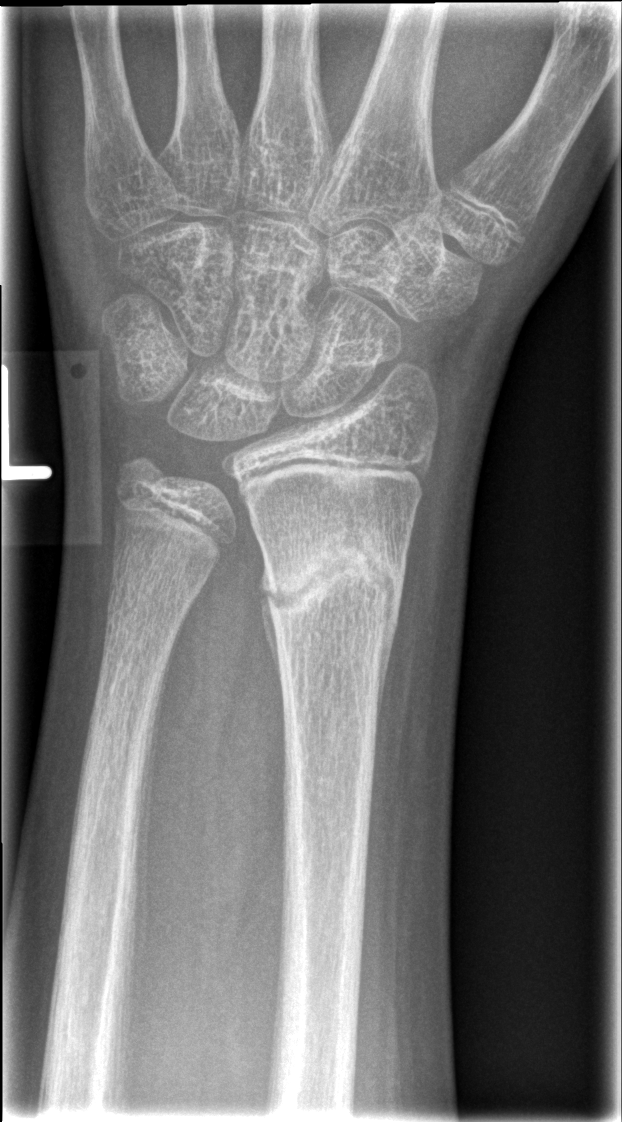
Lt pediatric wrist radiograph | PA projection:
osteopenia = present
periosteal reaction = 2 @ bbox(375, 554, 404, 733) bbox(258, 558, 282, 687)
fracture = bbox(265, 532, 405, 633)
osseous anomaly = bbox(101, 383, 273, 607)